PA projection | L wrist radiograph | pediatric patient (female, age 4.3) | 74.2 mm image width:

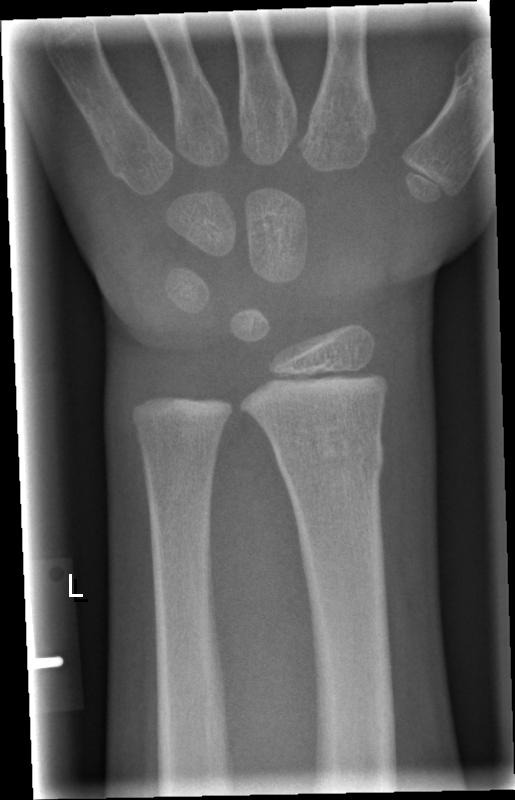
One Fx at bbox(272, 427, 388, 481). Fracture classified AO/OTA 23r-M/2.1.